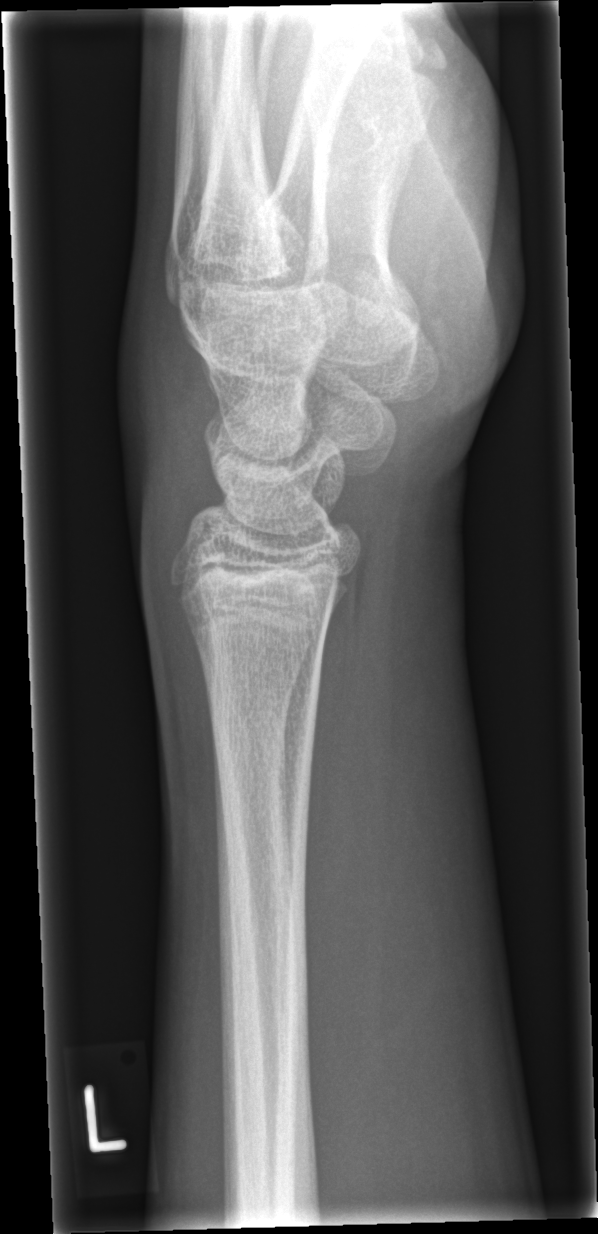

Left pediatric wrist radiograph; lateral projection; 15.2-year-old male.
Fx = none labeled